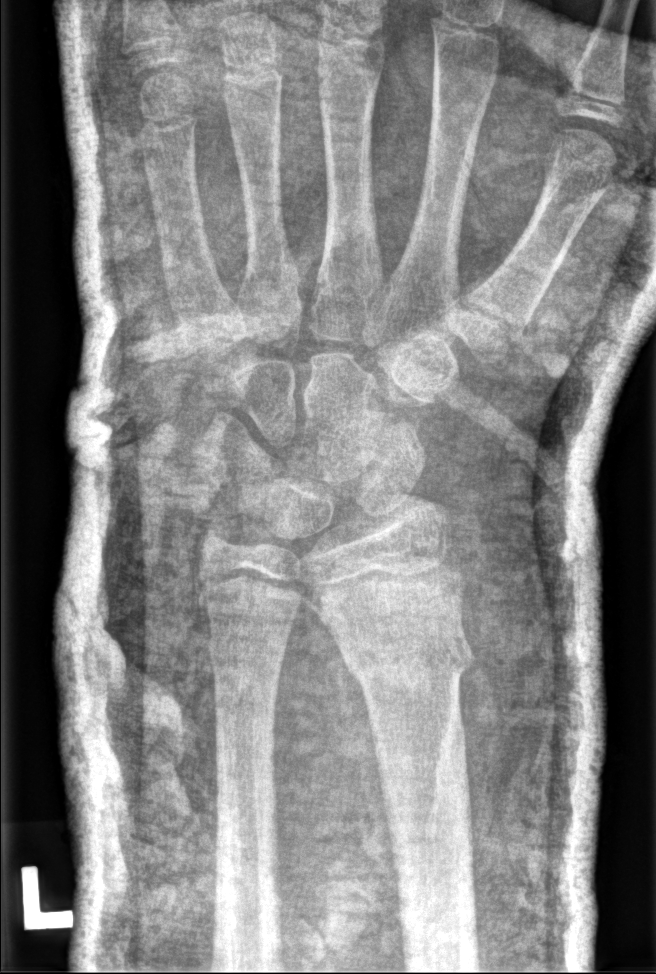

AP, L plain radiograph of the wrist, age 12.4 y, boy, cast present, detector: Siemens, 656x974
FINDINGS: AO code 23r-M/3.1; 23u-M/2.1. Two fractures at 332 615 480 697 | 203 622 292 677.